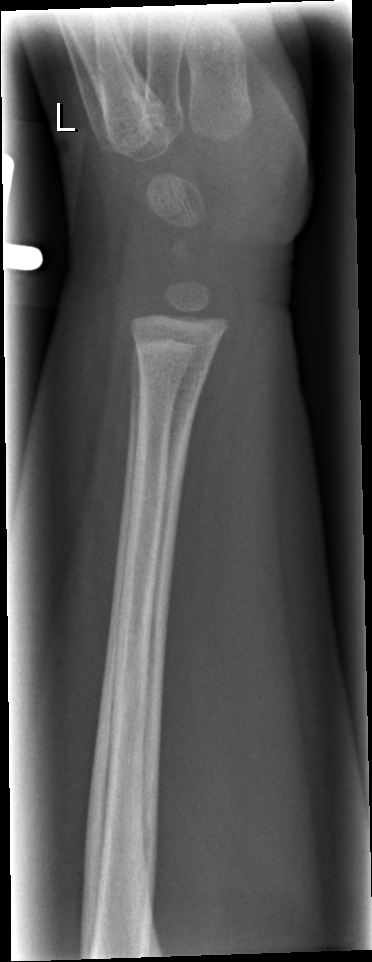

L wrist radiograph | lat view | age 3.3 y, male | Siemens —
FINDINGS: Fx: none.